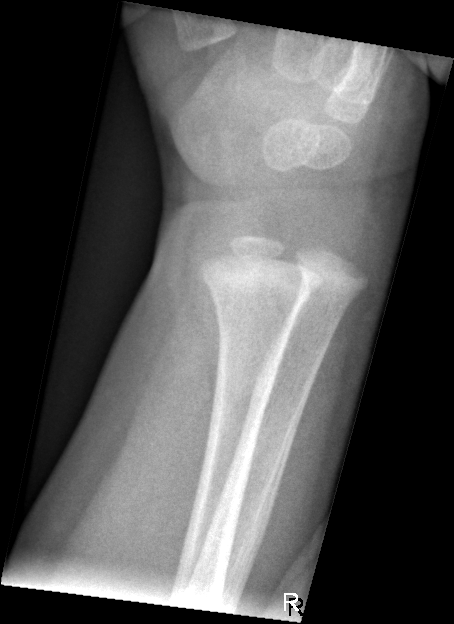 Rt wrist plain film | lat | findings marked uncertain by the reading radiologist | detector: Siemens | image width 65.4 mm —
Fracture: none labeled.